Posteroanterior projection, Lt pediatric wrist radiograph, male, 16 yo, initial study, Siemens, 564 x 818 px 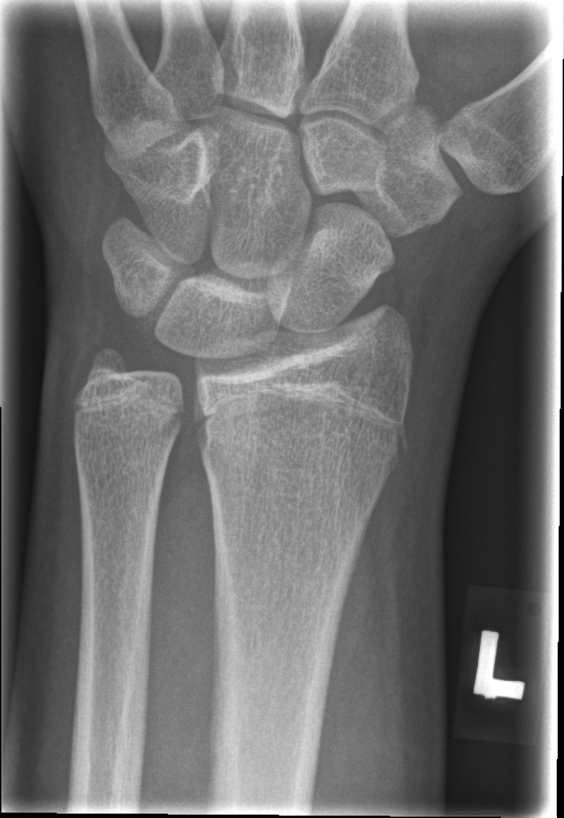
FINDINGS: No fracture annotation.